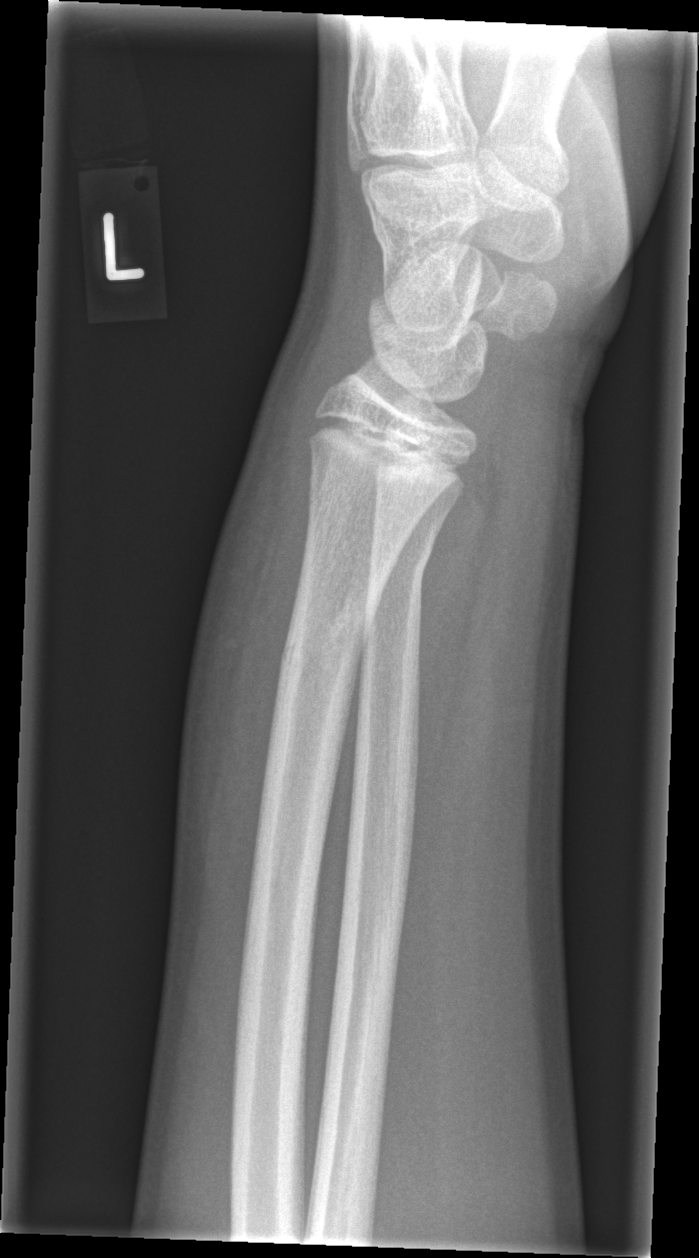
Lateral view; left wrist plain film; detector: Siemens; image width 100.7 mm.
FINDINGS — Soft-tissue swelling identified at (177, 430, 313, 911). AO/OTA classification: 23r-M/3.1; 23u-M/2.1; 23u-E/7. Bone fractures — (275, 586, 380, 702) (364, 526, 439, 604). Pronator sign: (413, 480, 509, 815).